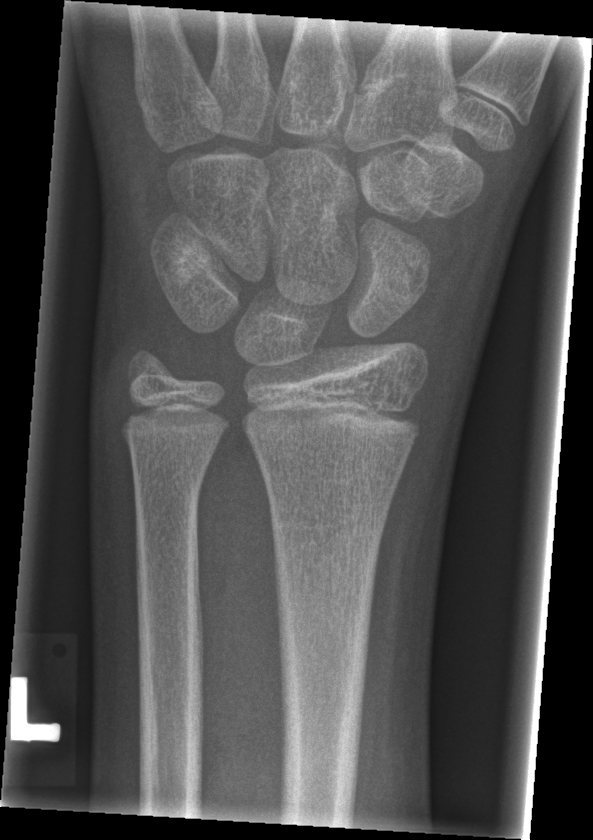

Left plain radiograph of the wrist · frontal · 12.3y M · detector: Siemens · 593 x 840 px:
No Fx annotated.